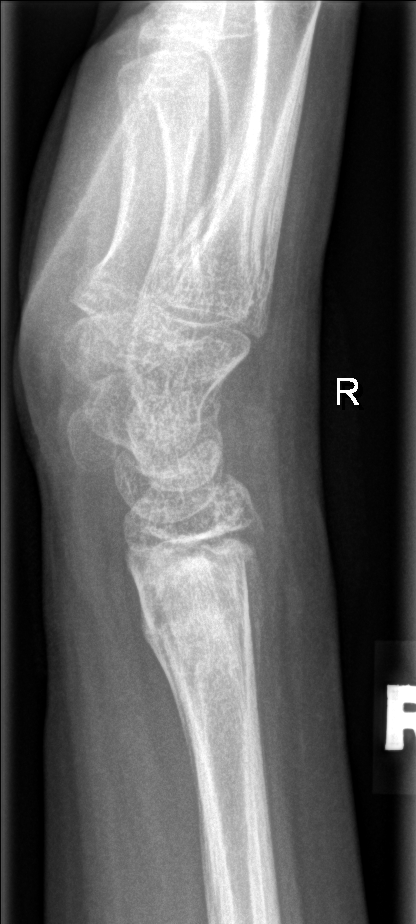

Lat, Rt wrist XR.
(coordinates are [x1, y1, x2, y2] in image pixels)
Q: Locate any fractures.
A: Fracture: [133, 542, 260, 658]
Q: AO code?
A: AO code 23-E/2.1; 23u-M/2.1
Q: Bone density?
A: Decreased bone density (osteopenia)